L plain radiograph of the wrist | lateral | image 101.4 mm wide: 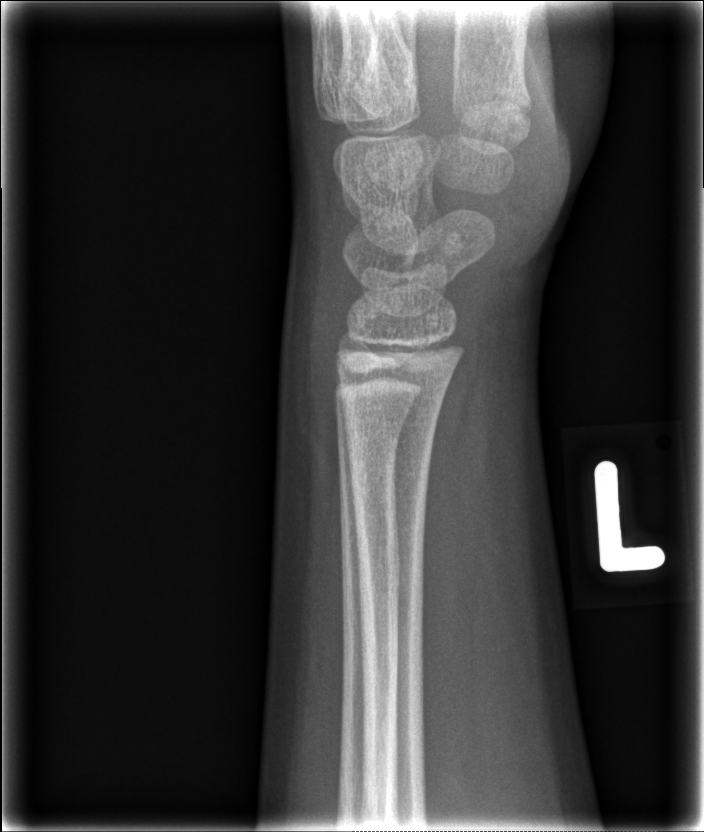

FINDINGS — Fracture: none labeled.